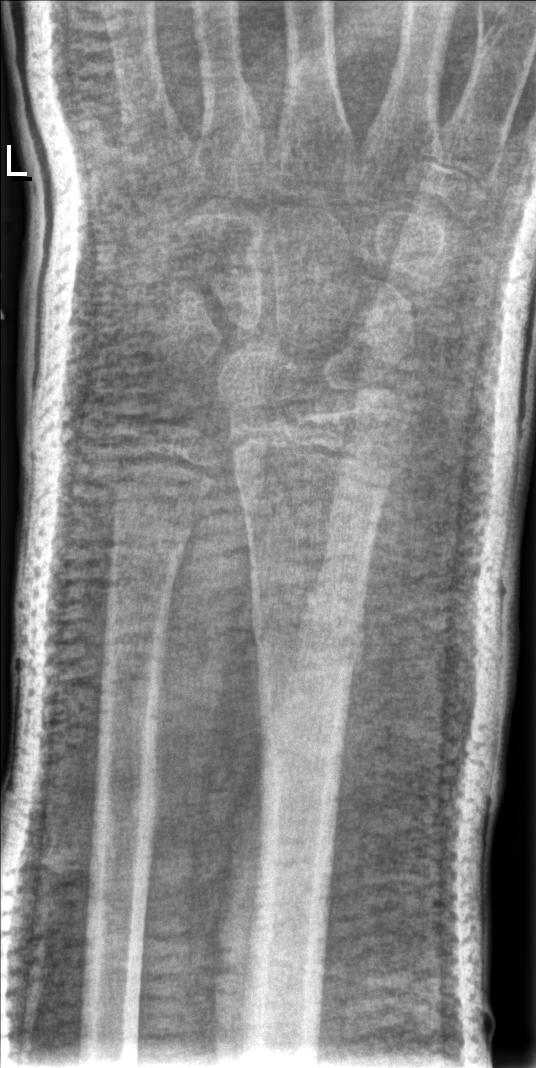 L wrist plain film; posteroanterior view; 10.9y M —
Findings: Fracture identified at bbox(246, 584, 366, 691).